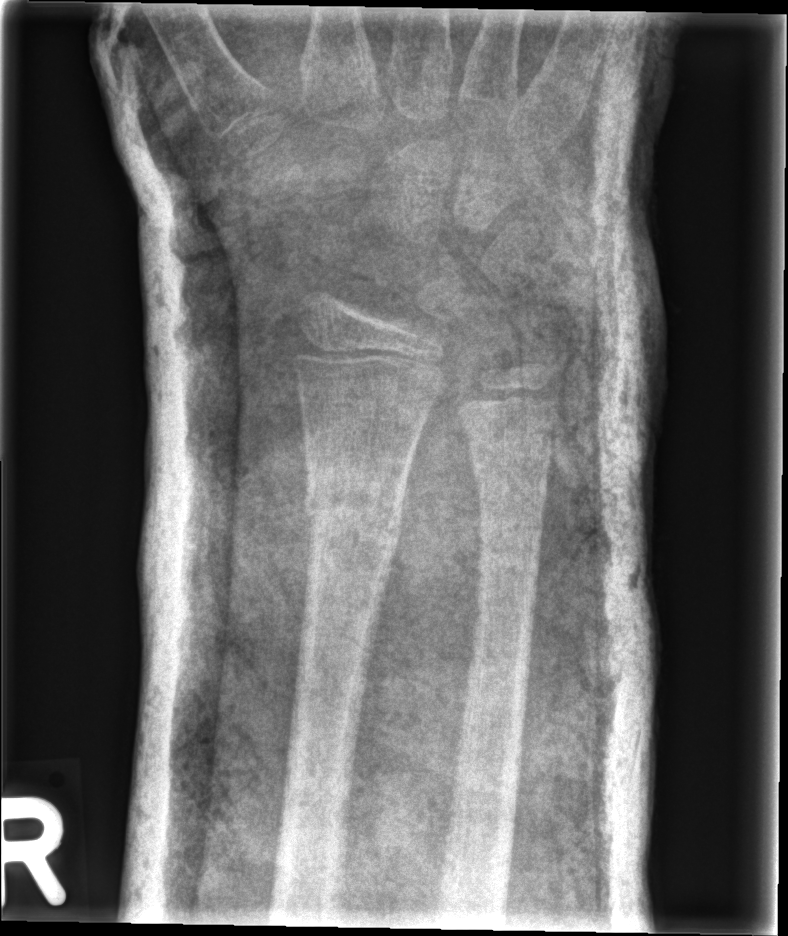

Frontal projection | right plain radiograph of the wrist | in cast:
AO code 23-M/3.1.
Fx — [x1=301, y1=478, x2=407, y2=549] [x1=467, y1=462, x2=553, y2=505].